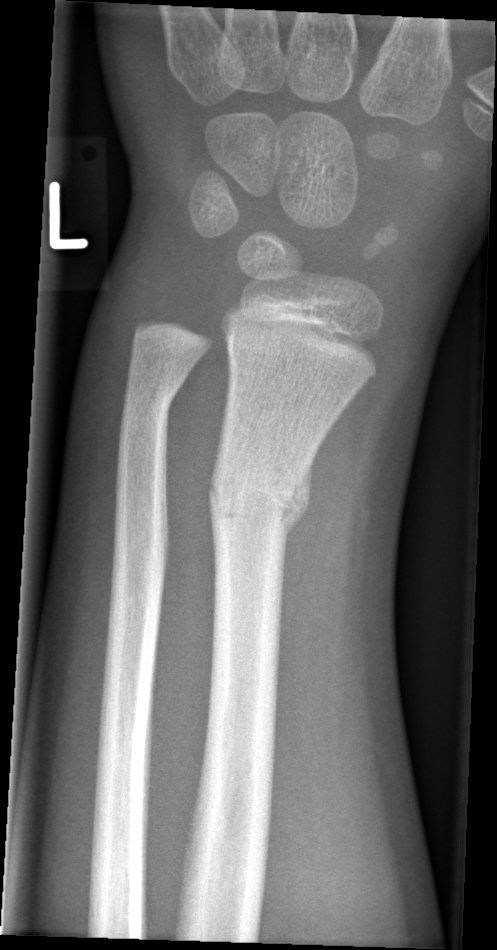
Left wrist plain film | PA/AP projection | male, 7.8 yo:
• Fracture classified AO/OTA 23r-M/3.1; 23u-M/2.1.
• Bone fracture: (204, 448, 316, 545) (119, 367, 183, 437).